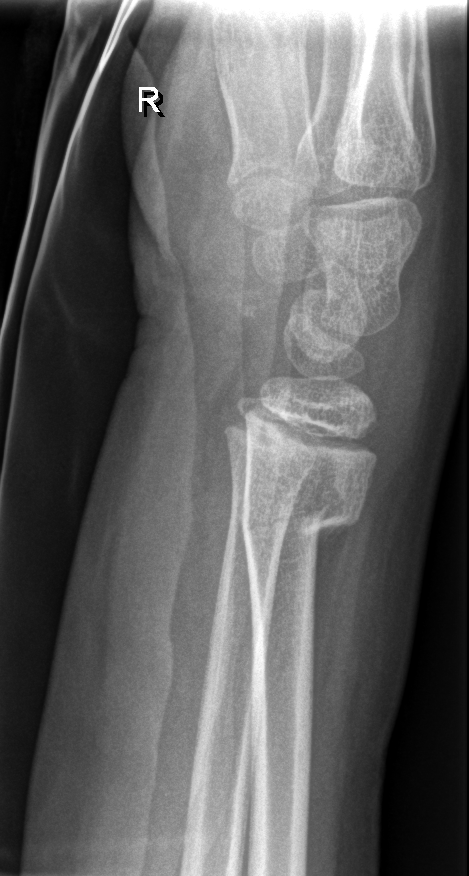
Right wrist plain film; lateral projection; age 9.7 y, boy:
Pixel coordinates, top-left origin, xyxy.
Bone fracture identified at <238,481>-<368,554>.